Lt plain radiograph of the wrist · posteroanterior view · 13.4-year-old boy · 732 x 1084 px

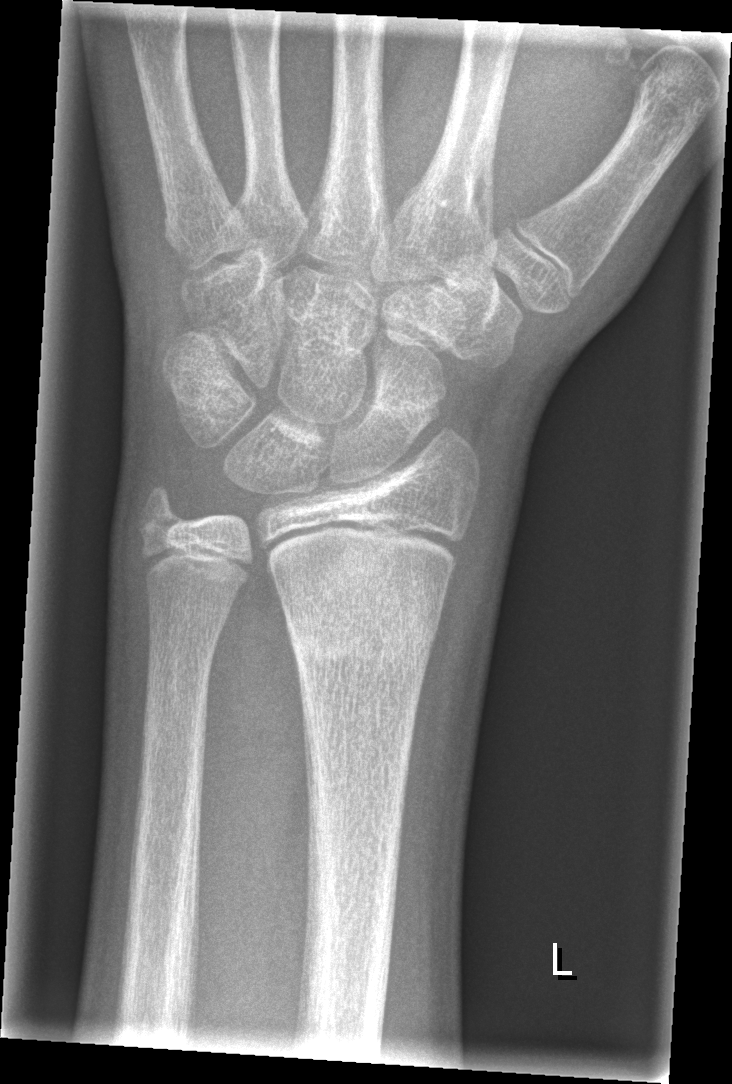
AO/OTA = 23r-M/2.1; 23u-E7
Fx = 2 @ (left=280, top=555, right=444, bottom=668) (left=130, top=477, right=196, bottom=541)